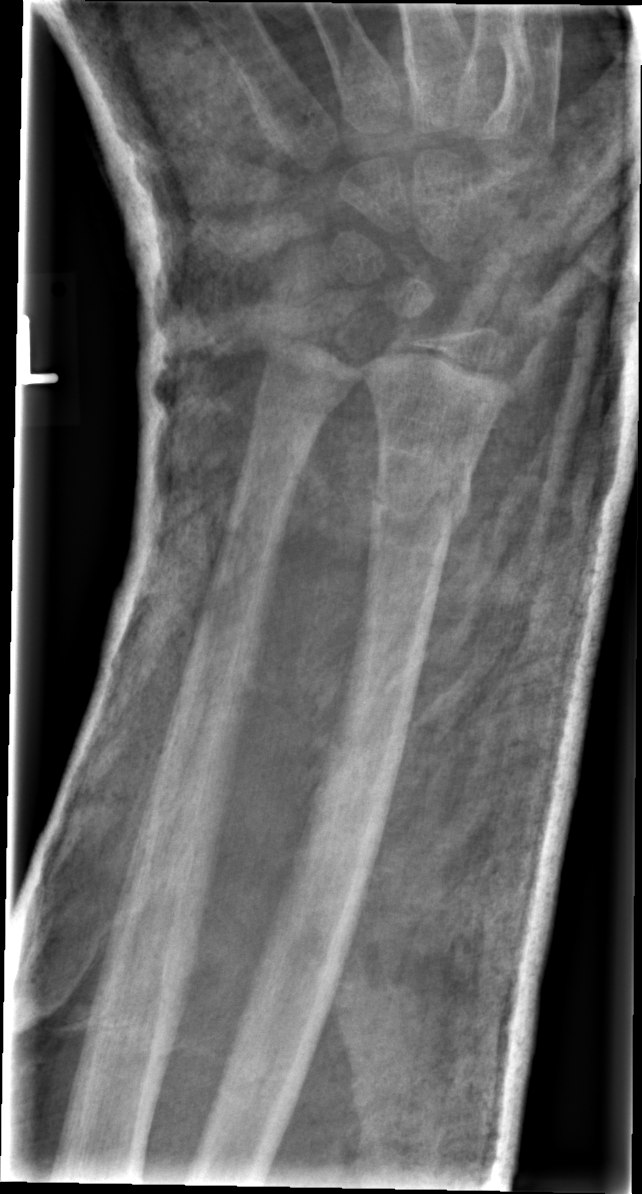

PA/AP projection · L plain radiograph of the wrist · 6.6-year-old boy · in cast · 92.4 mm image width:
Coordinates are [x1, y1, x2, y2] in image pixels. Fractures — [x1=362, y1=458, x2=477, y2=559] [x1=248, y1=378, x2=340, y2=429]. AO/OTA classification: 23r-M/3.1; 23u-M/2.1.